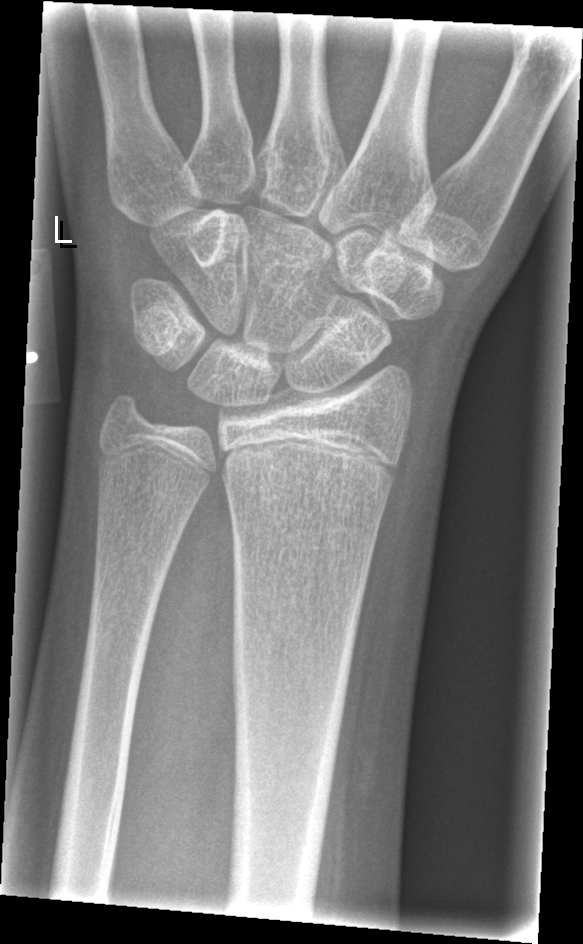
PA · left plain radiograph of the wrist · initial study · image width 84.0 mm
FINDINGS — Fracture present, though not clearly seen in this view. AO/OTA classification: 23r-M/2.1.